Rt wrist radiograph; PA/AP projection; acquired on Siemens: 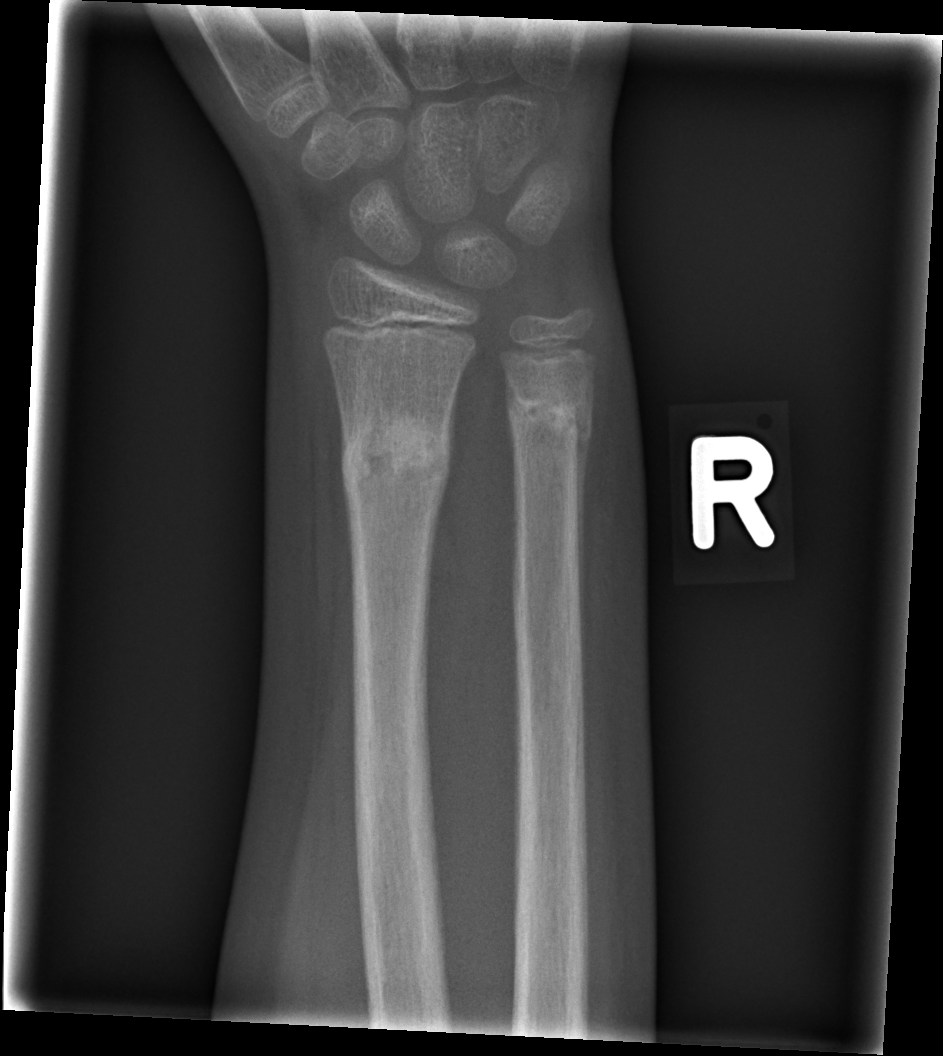
fracture: 335 403 456 499; 502 383 595 449
ao: 23-M/3.1
osteopenia: present
periostealreaction: 1 @ 576 394 593 626